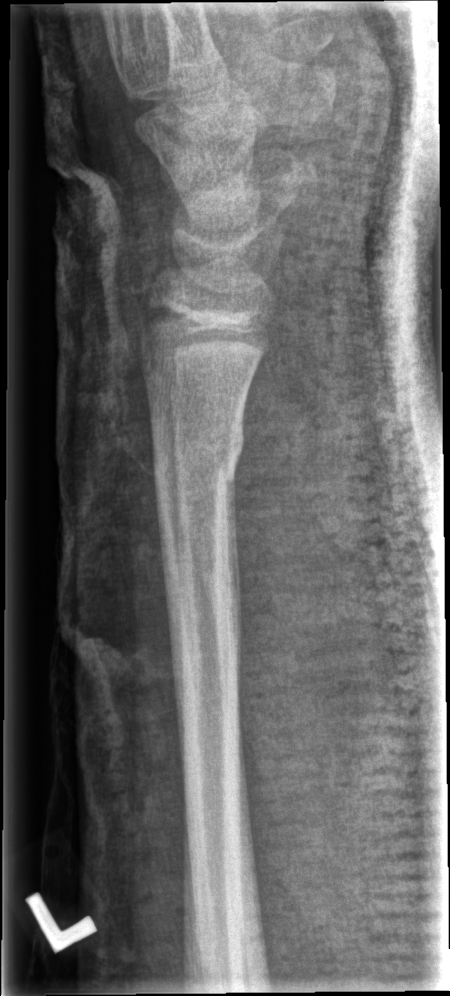
Lateral projection · left wrist XR —
* Pixel coordinates, top-left origin, xyxy.
* Fx identified at bbox(148, 405, 249, 498).
* AO code 23r-M/2.1.